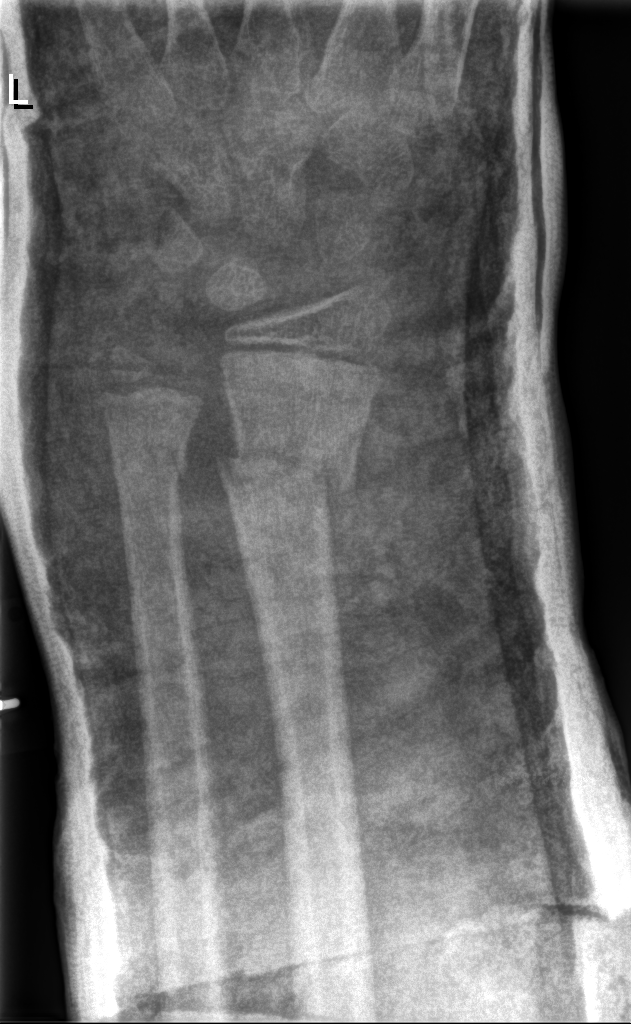

L wrist plain film; PA projection; 9.5y M; imaged through cast; image width 90.9 mm
Fx identified at [215, 430, 359, 516] [110, 440, 190, 488].
AO code 23-M/3.1.